Right wrist radiograph; lateral; girl, 9.3 yo: 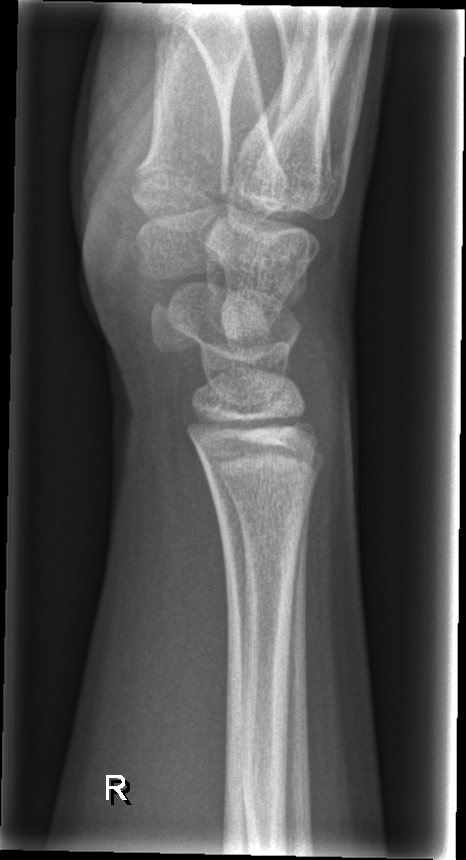
bone fracture: none labeled